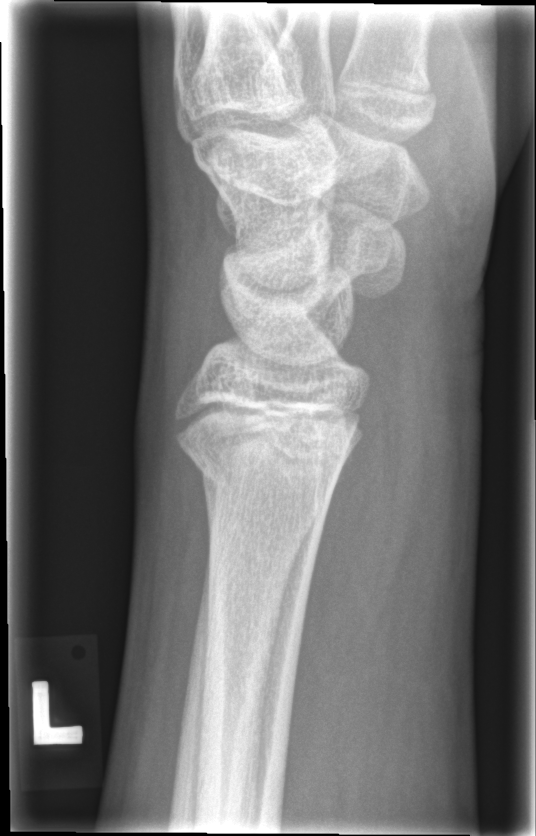
Lateral view; left wrist X-ray; 14.1y M; Siemens; 536 x 836 px
- Fx: [x1=180, y1=428, x2=356, y2=508].
- Pronator sign — [x1=286, y1=398, x2=405, y2=732].
- Fracture classified AO/OTA 23r-M/2.1.